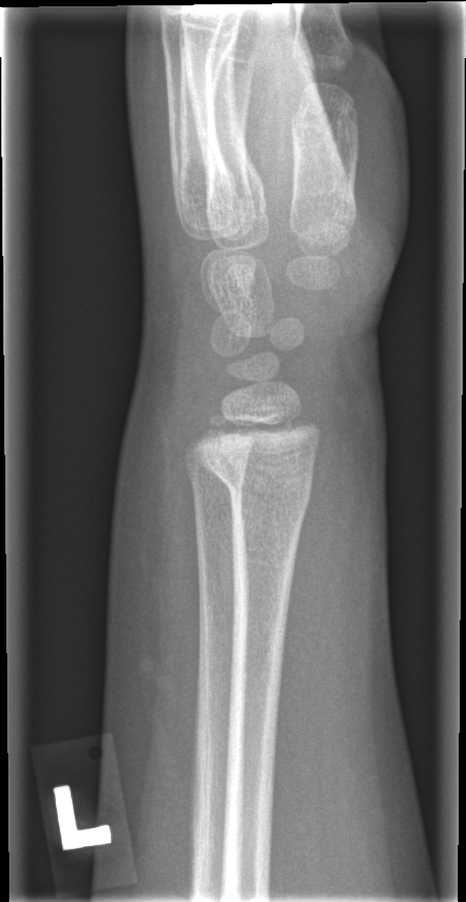

Lateral view; left wrist X-ray.
Q: Any fracture seen?
A: Fx — [x1=199, y1=447, x2=316, y2=527]
Q: AO code?
A: AO code 23r-M/2.1